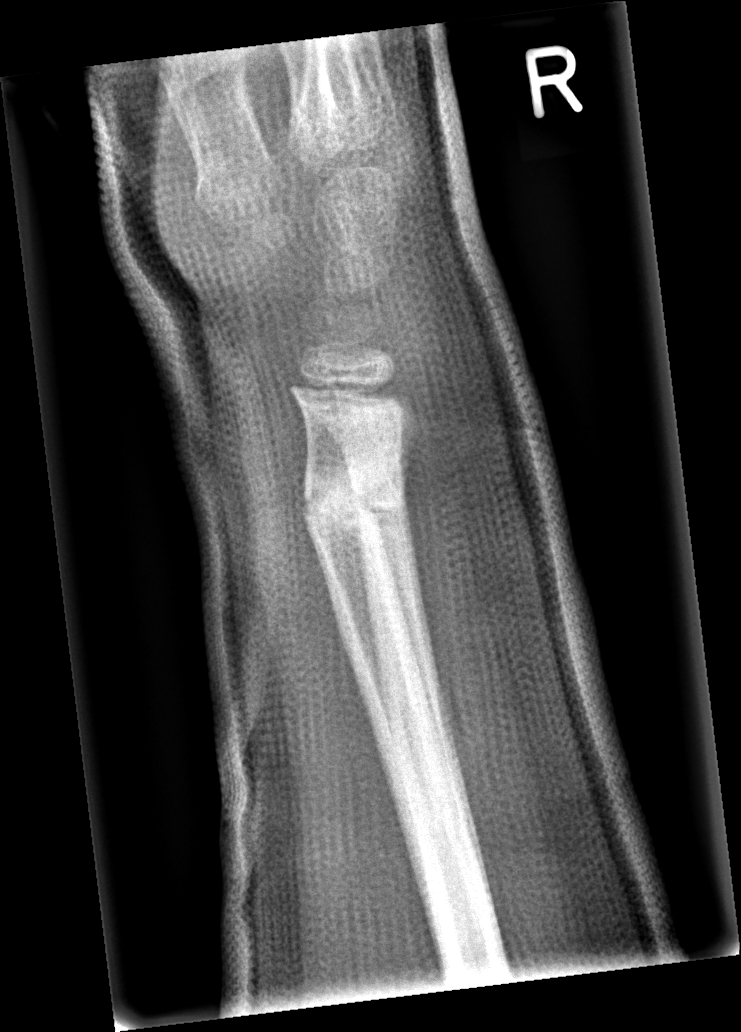
Rt wrist plain film; lateral; 6.1y M; 741x1032:
FINDINGS: One bone fracture at [297, 474, 412, 545].